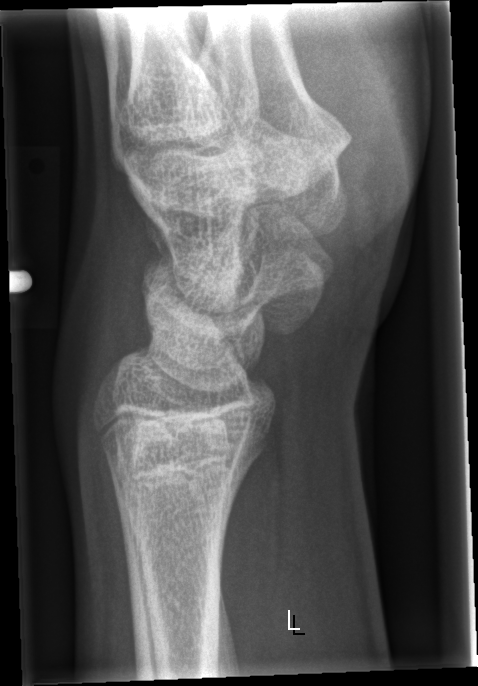
Lat view · left wrist pediatric wrist radiograph · pediatric patient (male, age 17.2) —
• No fracture annotation.